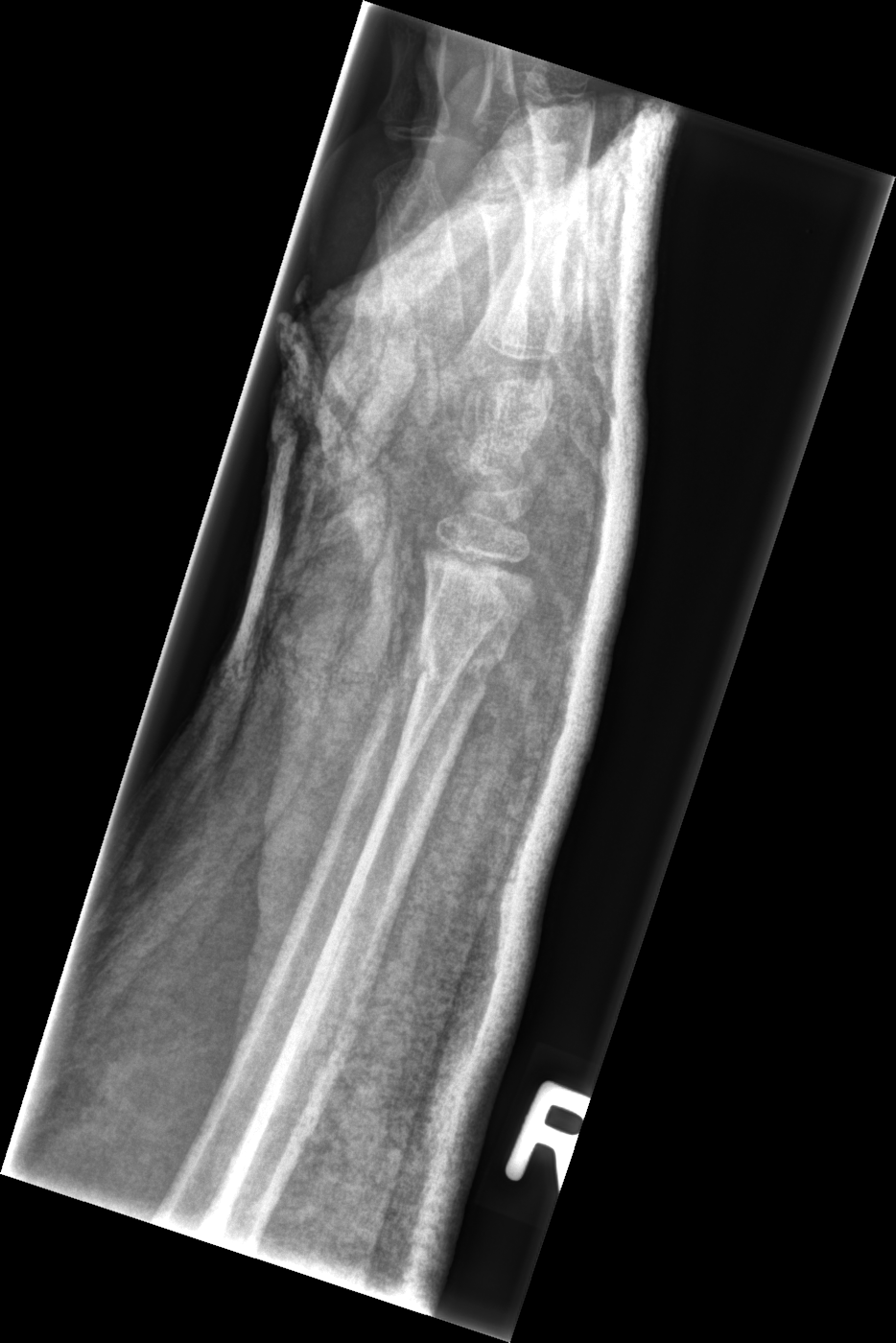 Lat view | R pediatric wrist radiograph | age 7.2 y, male | in cast.
Bounding boxes in image-pixel xyxy.
Fracture: 406,639,507,699.
Fracture classified AO/OTA 23r-M/3.1; 23u-M/2.1.